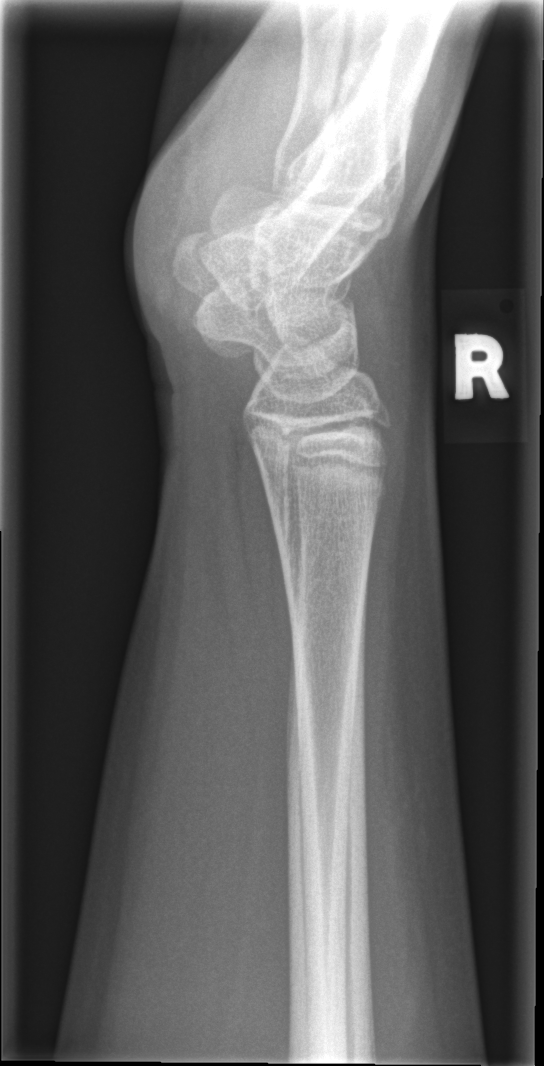 Lat projection | Rt wrist XR | 13.3-year-old female | Siemens —
{"fracture": "none labeled"}